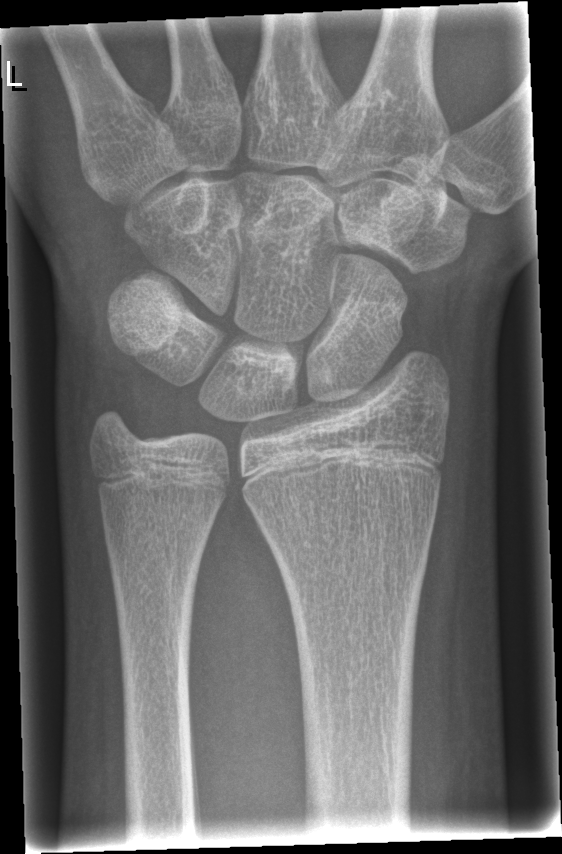
Posteroanterior view, L wrist X-ray, age 15 y, girl, image 80.9 mm wide
Q: Locate any fractures.
A: No fracture labeled